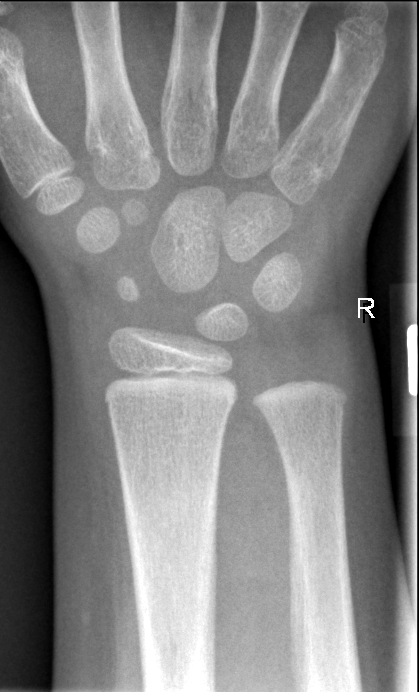
PA view, right wrist radiograph, follow-up —
Findings: Bone fracture identified at bbox(122, 480, 224, 658); bbox(280, 461, 350, 543).